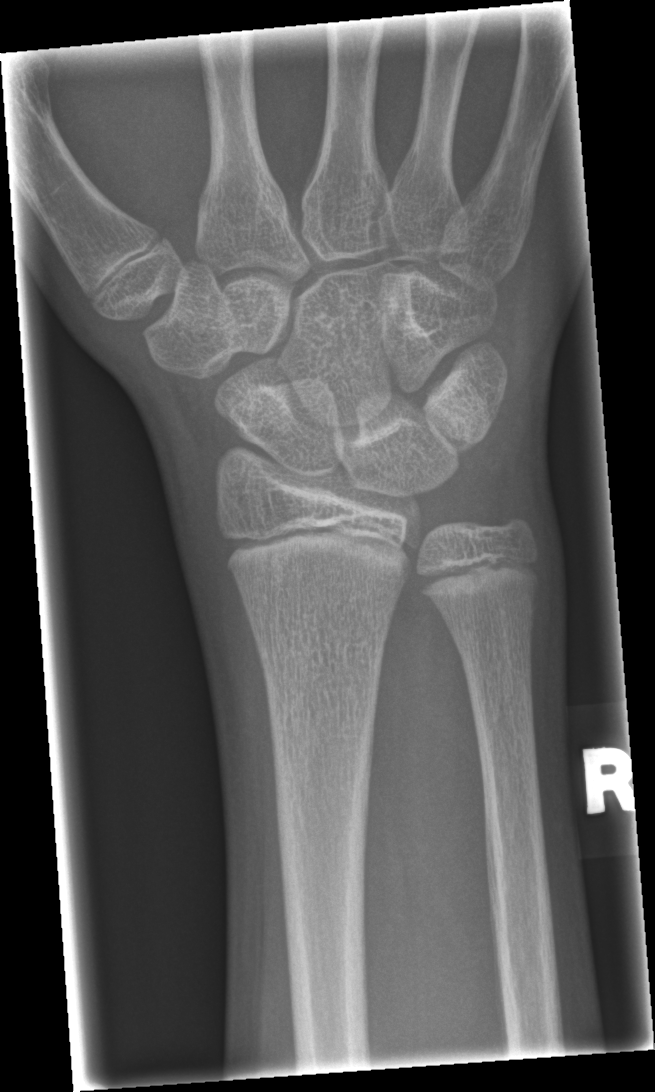

Rt plain radiograph of the wrist, PA/AP projection, age 15 y, male, initial study
Findings: No fracture labeled.